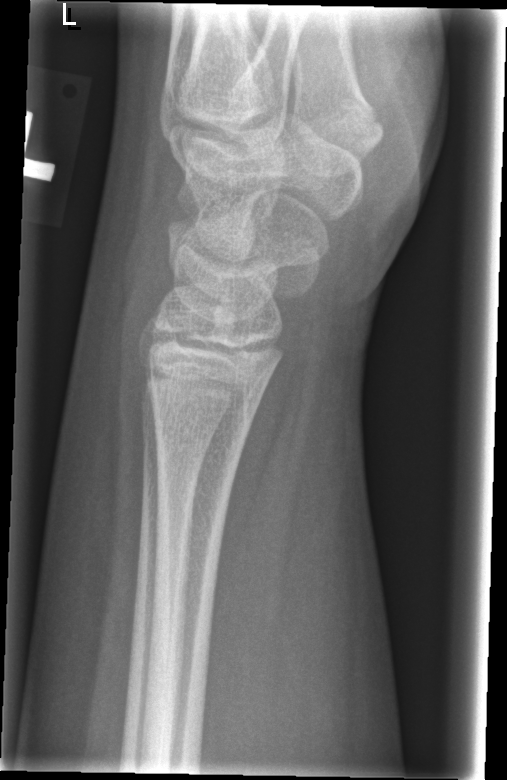 Lt plain radiograph of the wrist · lateral view · presentation radiograph · Siemens · image size 507x780 —
fracture: none labeled